Lt pediatric wrist radiograph · lateral projection · subsequent exam · detector: Siemens · image 52.1 mm wide:

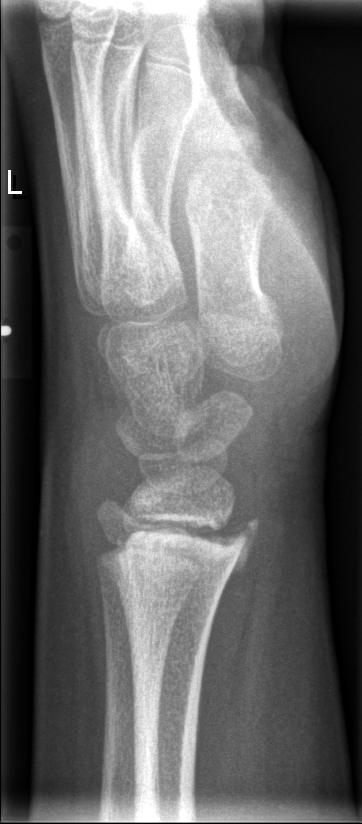
* Bone fracture — 98 507 262 590.
* AO code 23r-E/1.